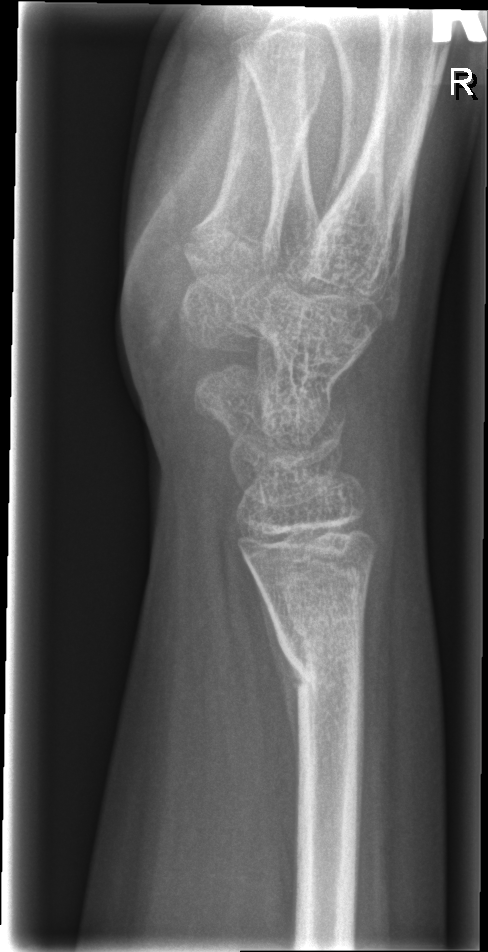
Lateral projection · Rt wrist X-ray · 11.1y M · 70.3 mm image width:
FINDINGS: (bounding boxes in image-pixel xyxy) Fracture classified AO/OTA 23-M/2.1. Fracture — (left=279, top=617, right=369, bottom=719). Periosteal reaction identified at (left=254, top=573, right=302, bottom=787).